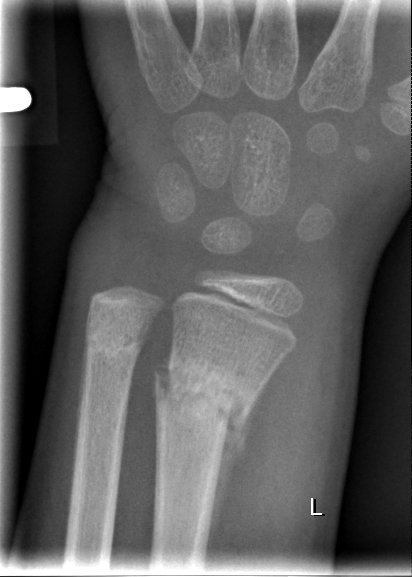

AP view; left wrist X-ray; 6.1y F; follow-up; 59.3 mm image width —
periosteal reaction = bbox(207, 372, 274, 554)
AO/OTA = 23r-M/3.1; 23u-M/2.1
soft-tissue swelling = 1 @ bbox(200, 299, 360, 565)
osteopenia = present
bone fracture = bbox(151, 348, 264, 445); bbox(80, 319, 150, 363)